PA/AP view · right wrist XR · image 109.2 mm wide.

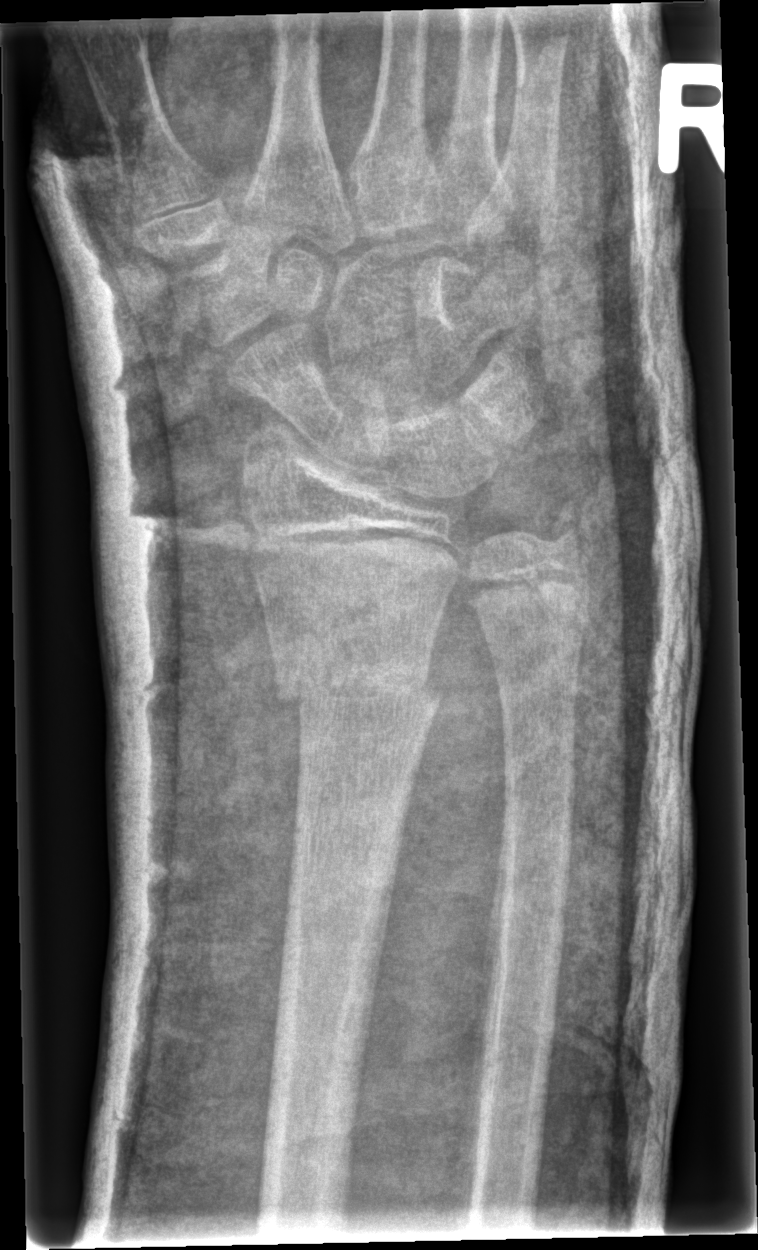 (pixel coordinates, top-left origin, xyxy)
Q: What is the AO/OTA classification?
A: Fracture classified AO/OTA 23r-M/3.1; 23u-M/2.1; 23u-E/7
Q: Is there a fracture?
A: Fx: <263,661>-<450,728>